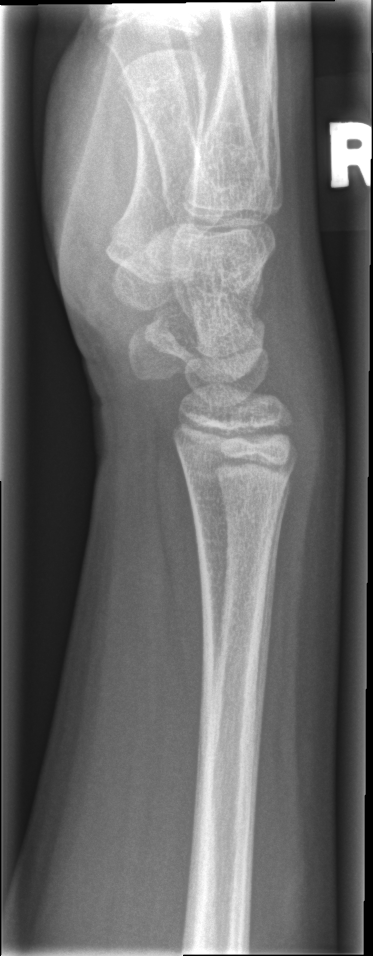
R wrist radiograph | lateral view | pediatric patient (girl, age 11.4) | image size 373x956:
• No Fx annotated.